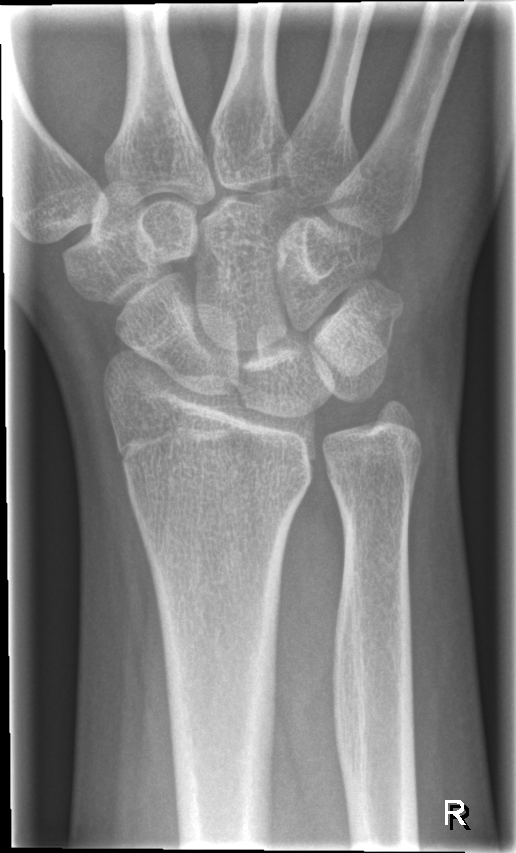

Right wrist pediatric wrist radiograph, PA view:
fracture = none labeled